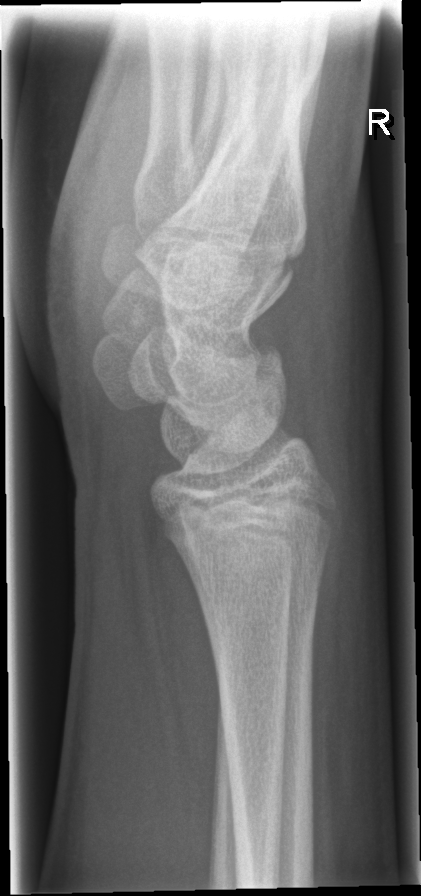
Lat projection; right wrist XR; 14.4y M; acquired on Siemens; image size 421x896 —
Q: Is there a fracture?
A: No fracture bounding box